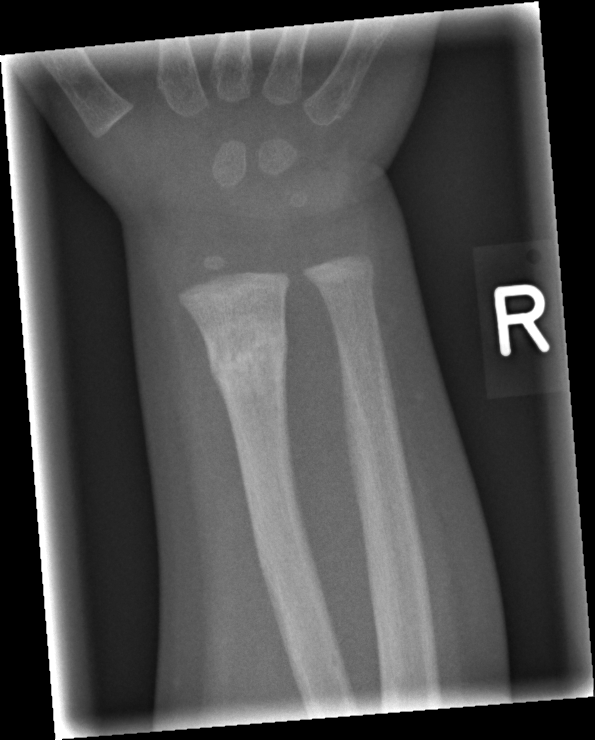 Frontal · Rt wrist plain film —
fracture: 1 @ (207, 316, 290, 399)